Right wrist plain radiograph of the wrist, lat view, 10.2y M, image 63.9 mm wide
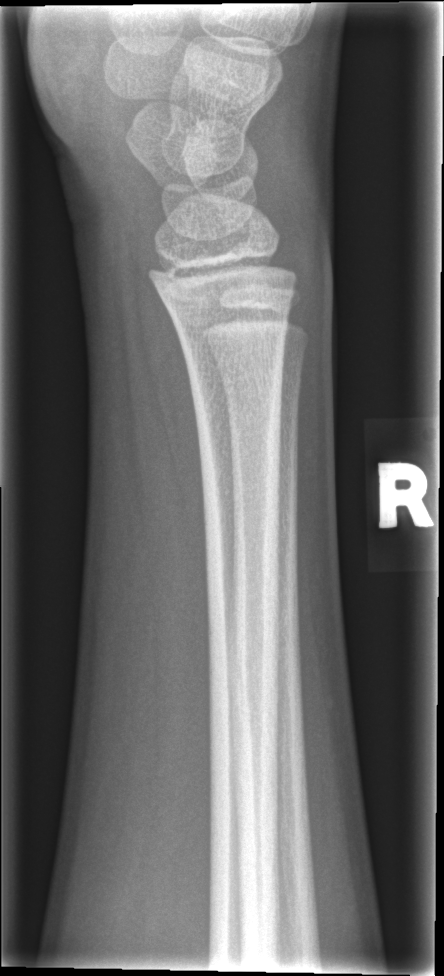 No fracture bounding box.